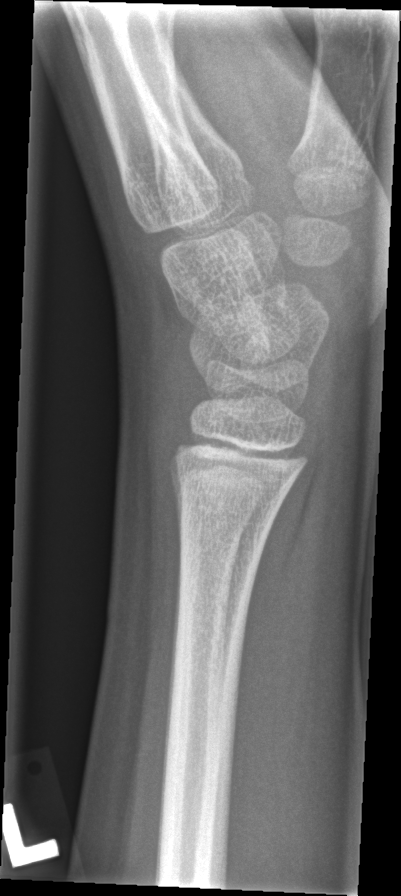
Left wrist XR; lateral projection; presentation radiograph; 401x896.
Fracture: none labeled.